PA view · right wrist X-ray · 628 x 1174 px —
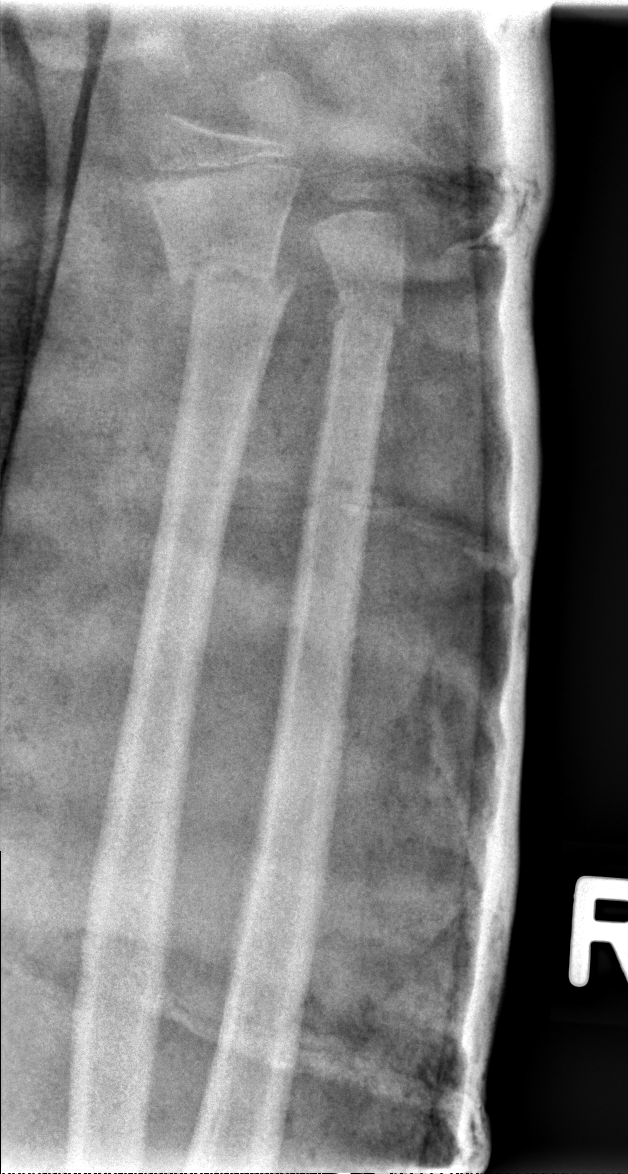
Coordinates are [x1, y1, x2, y2] in image pixels. Bone fracture identified at 159 239 301 322 | 320 280 409 352.